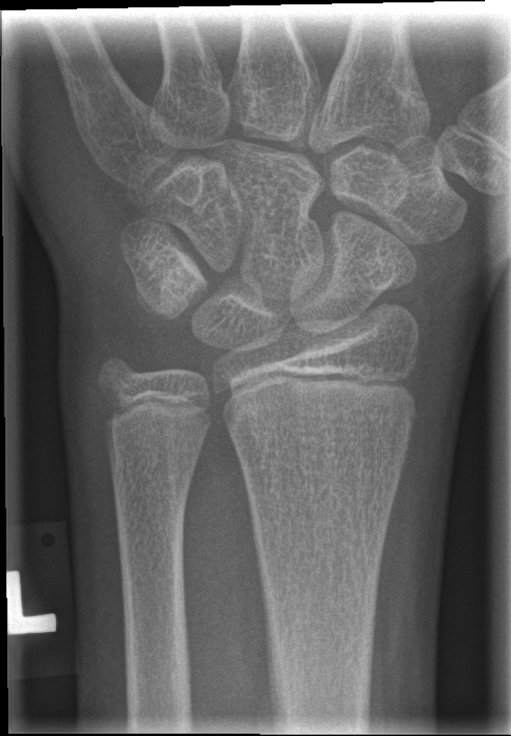
Lt wrist X-ray · frontal projection · male, 13.5 yo · index exam —
Q: Locate any fractures.
A: No fracture labeled